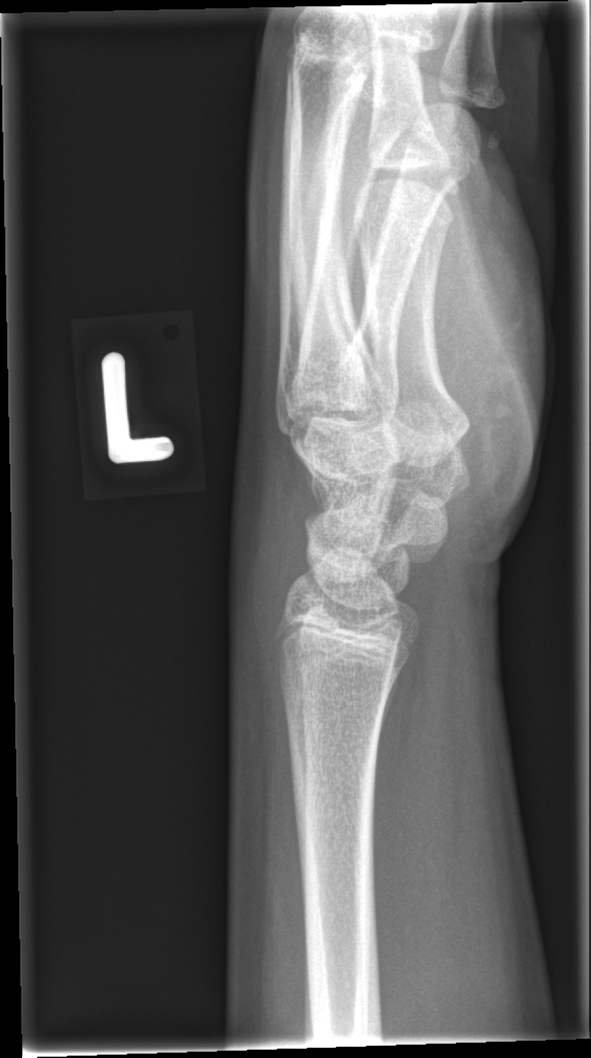 Lat view | left wrist X-ray:
Findings: No fracture bounding box.